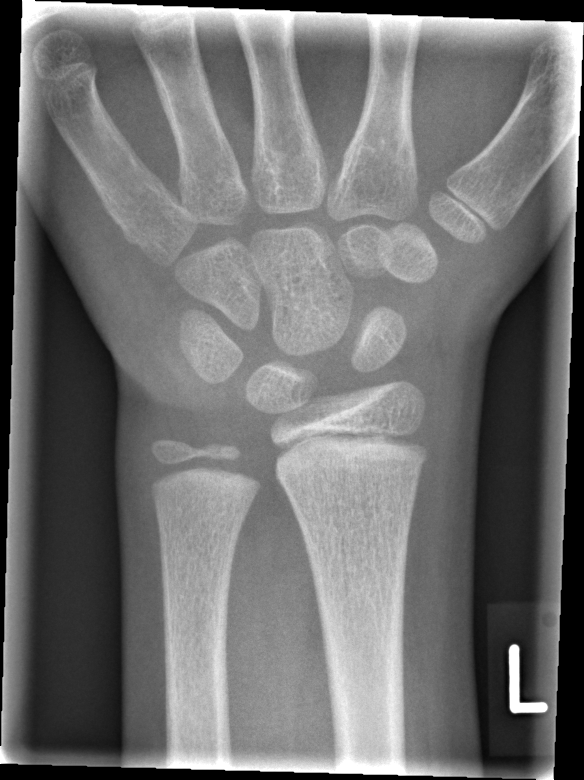

L wrist radiograph; posteroanterior view; image 84.1 mm wide —
* No fracture bounding box.